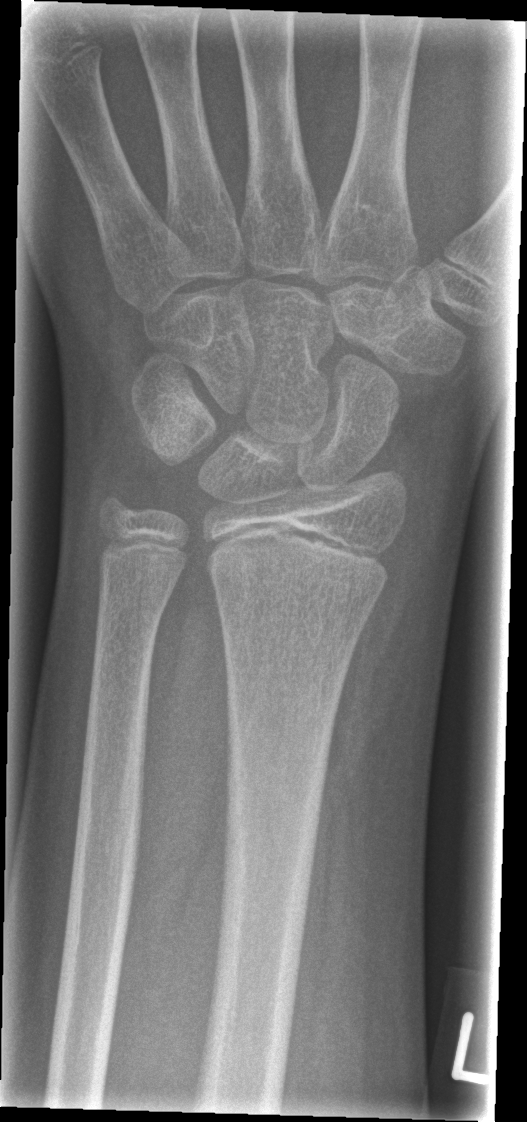

PA view | L wrist XR
Findings: Fx: present but not clearly seen in this view.